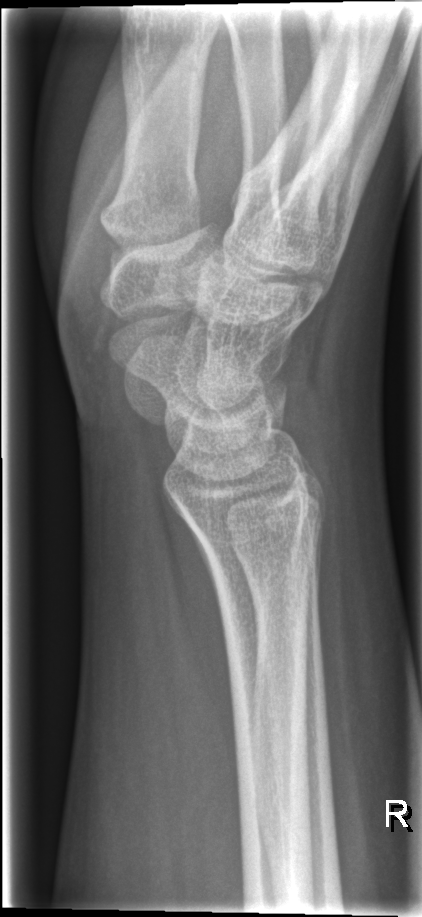
Lat, right wrist XR, age 14.8 y, female, index exam, detector: Siemens, image width 60.8 mm
No fracture labeled.